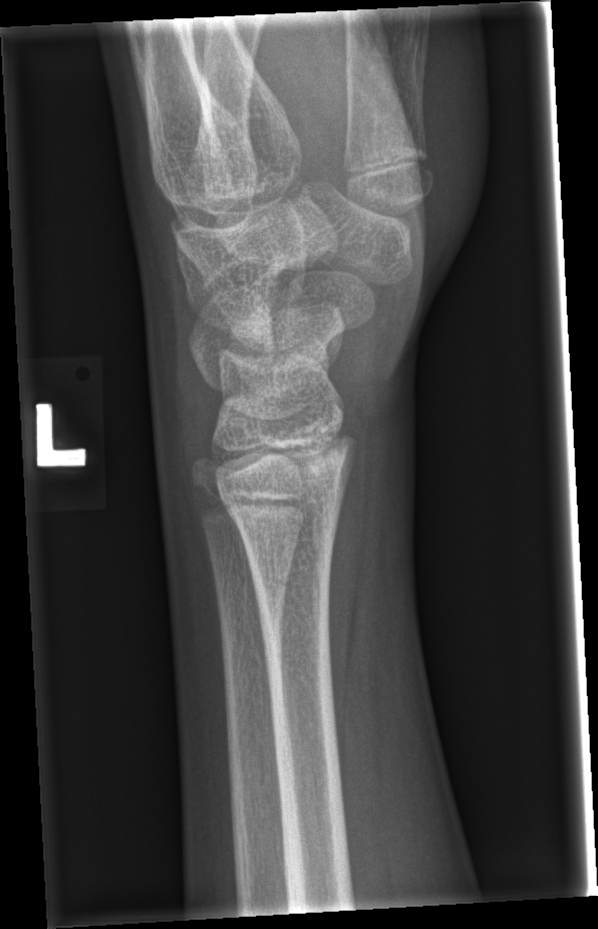

Lat projection, left wrist XR
Q: Any fracture seen?
A: No Fx annotated